Lat projection · left wrist radiograph · 2.8y F · cast in situ

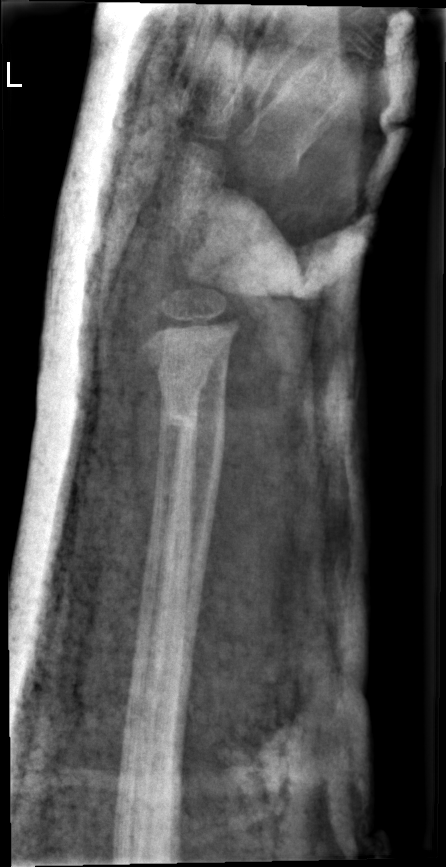
Bounding boxes in image-pixel xyxy. AO/OTA classification: 23-M/2.1. One fracture at (left=159, top=398, right=230, bottom=443).